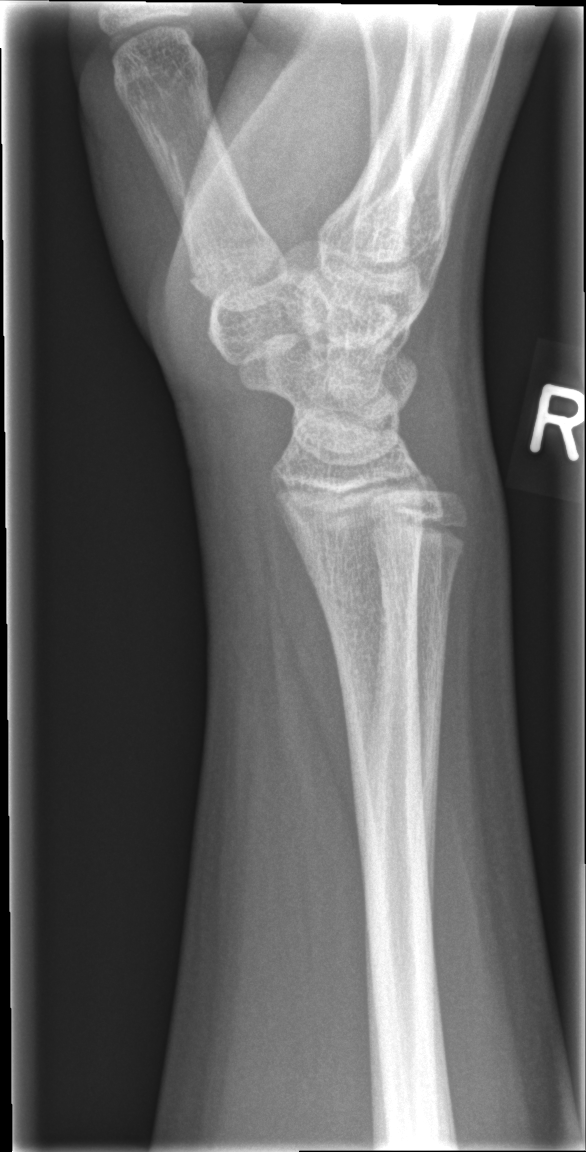 Right wrist X-ray · lat view.
No fracture labeled.